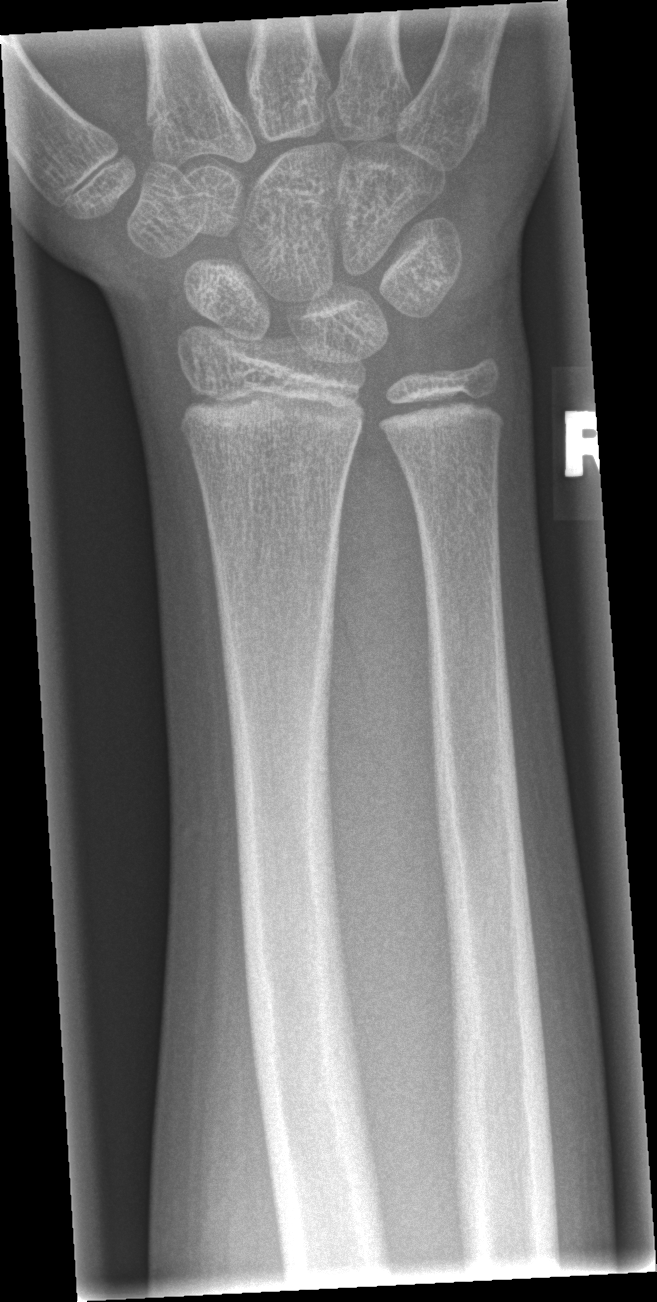 R wrist XR | PA projection | 10.8y M
Fx: none labeled